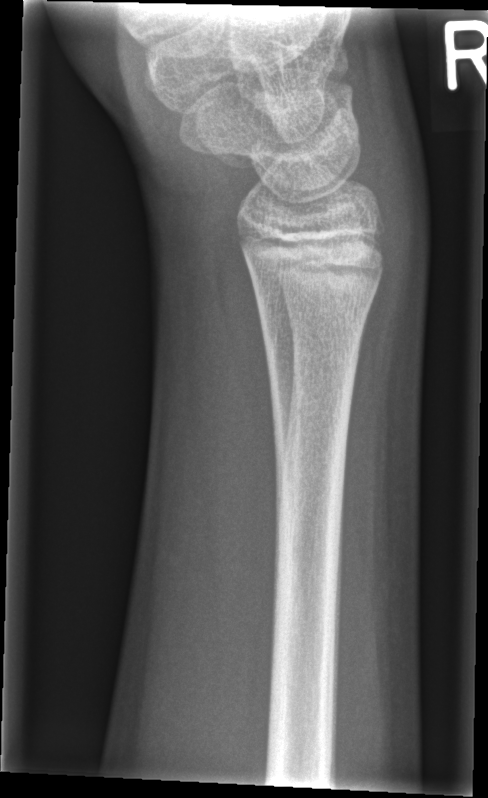 Lat view, R plain radiograph of the wrist —
Fx: none labeled